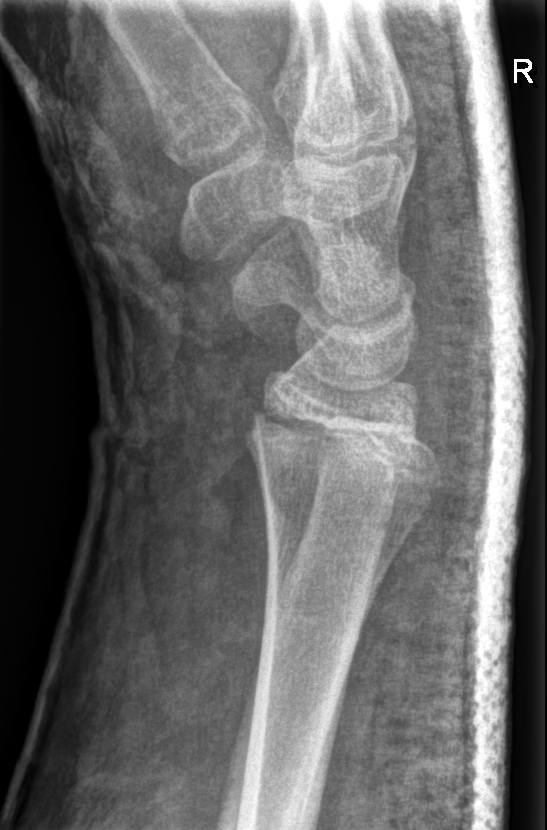

Lateral view, right wrist plain film, follow-up study, cast present, image size 547x830
Q: Is there a fracture?
A: Fracture identified at 236 400 425 492
Q: AO code?
A: AO/OTA classification: 23r-E/2.1; 23u-E/7